Posteroanterior view | Rt wrist XR | pediatric patient (boy, age 2.1).

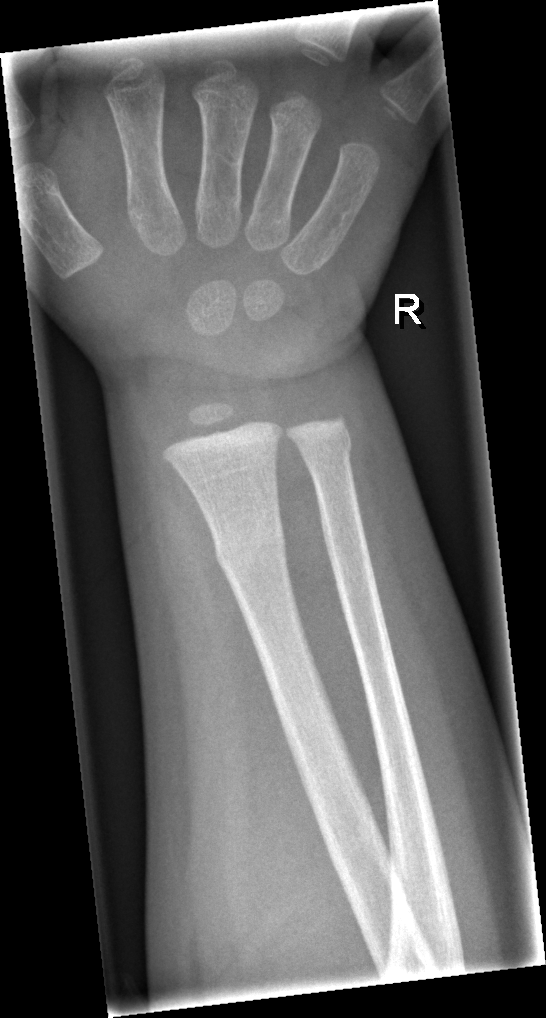 (bounding boxes in image-pixel xyxy)
fracture: 2 @ <209,523>-<293,578>; <294,429>-<360,471>